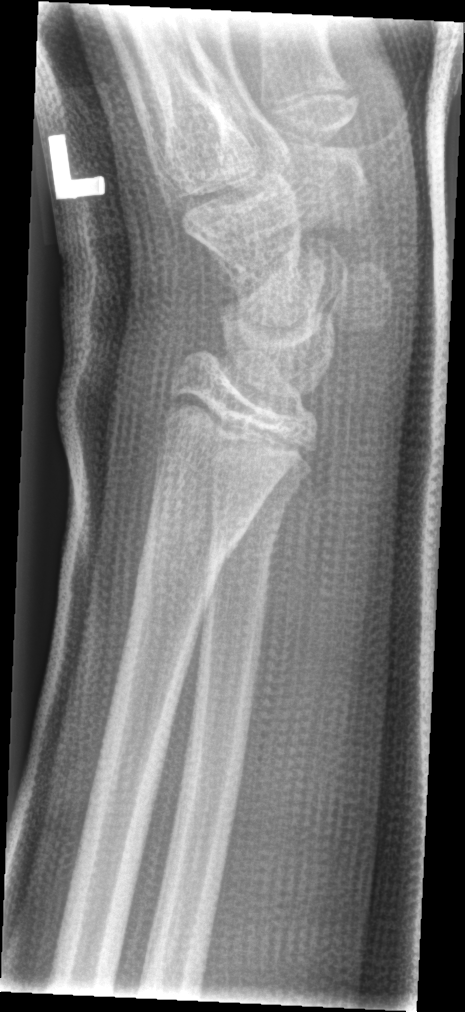

Lateral projection; left wrist plain film; 9.6-year-old female:
(pixel coordinates, top-left origin, xyxy)
fracture: 1 @ <141,499>-<238,572>
AO classification: 23-M/2.1